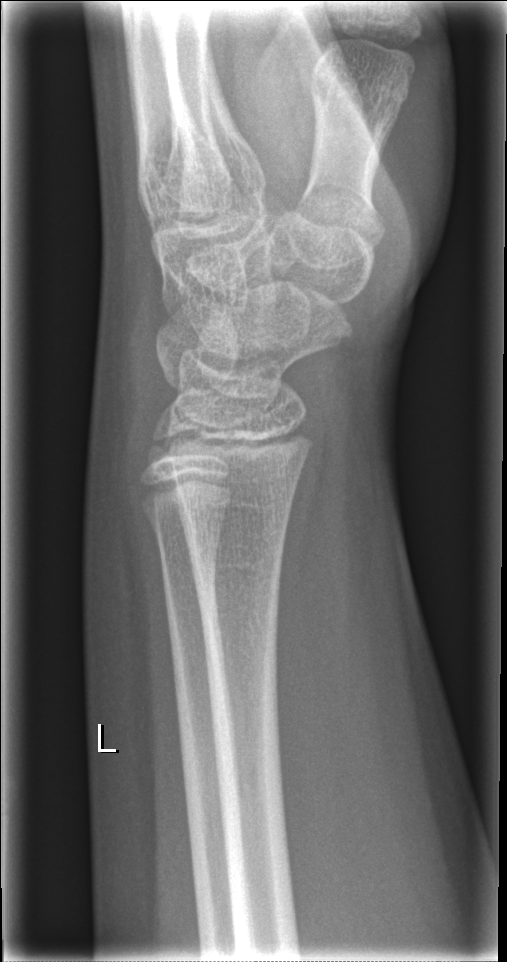

Lt pediatric wrist radiograph | lateral | girl, 11.6 yo | detector: Siemens —
Fx: none.